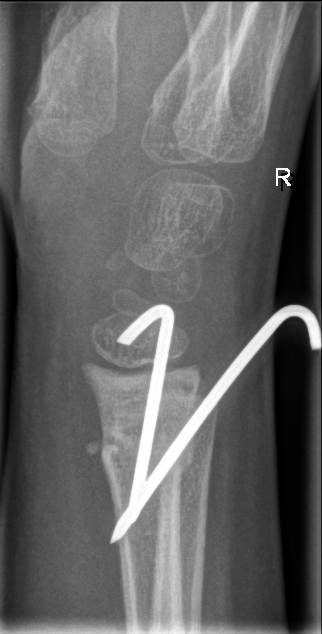
R wrist X-ray; 7.4y M; subsequent exam; Siemens.
FINDINGS: (bounding boxes in image-pixel xyxy) Fracture classified AO/OTA 23r-M/3.1; 23u-M/2.1. Metallic hardware — 110 304 322 544. Fx: 82 400 193 469.